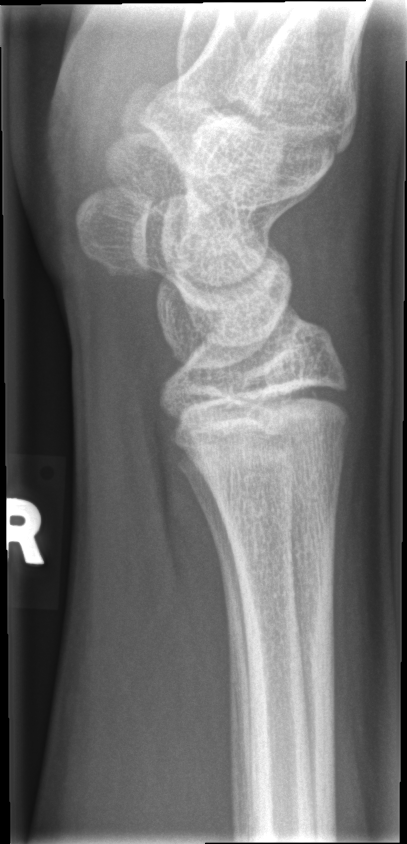

Lat view, right wrist plain film —
No fracture bounding box.